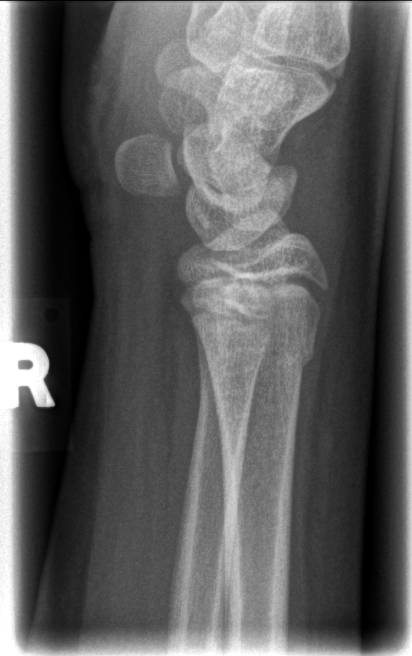 Lat view; R wrist XR; 13.2-year-old girl.
  fracture: 1 @ bbox(201, 329, 319, 383)
  ao: 23r-M/2.1